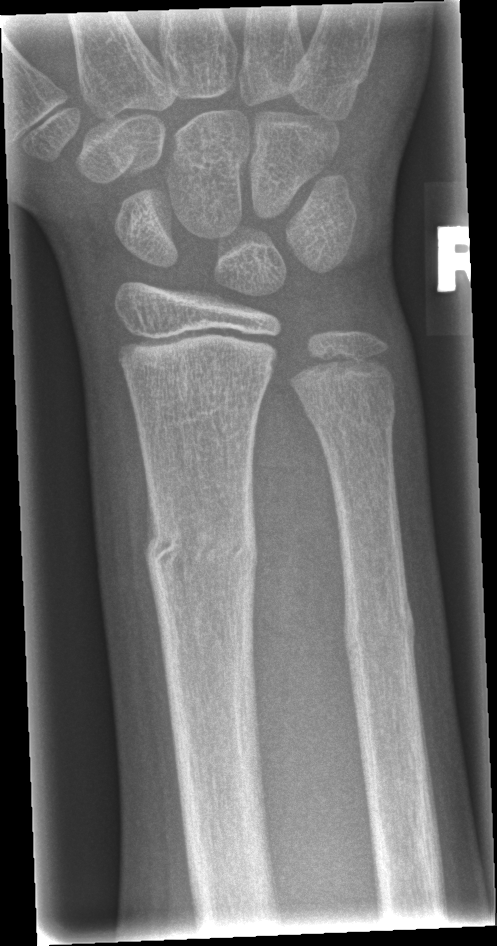
AP projection; right pediatric wrist radiograph; acquired on Siemens; 497x946.
AO/OTA = 23-M/2.1; 22u-D/2.1
bone fracture = 3 @ (140, 512, 266, 599); (340, 589, 420, 679); (300, 387, 400, 439)